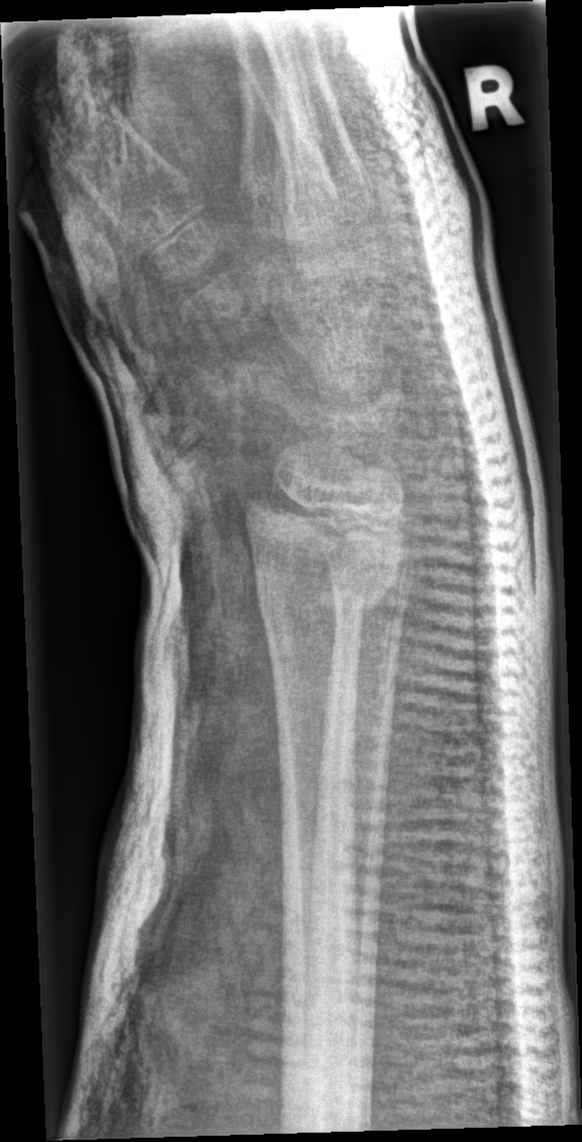
Lateral projection; right plain radiograph of the wrist; 10.3y M; imaged through cast —
{
  "_coords": "boxes as x1,y1,x2,y2 (top-left / bottom-right, pixel units)",
  "fracture": "[245, 483, 409, 625]"
}